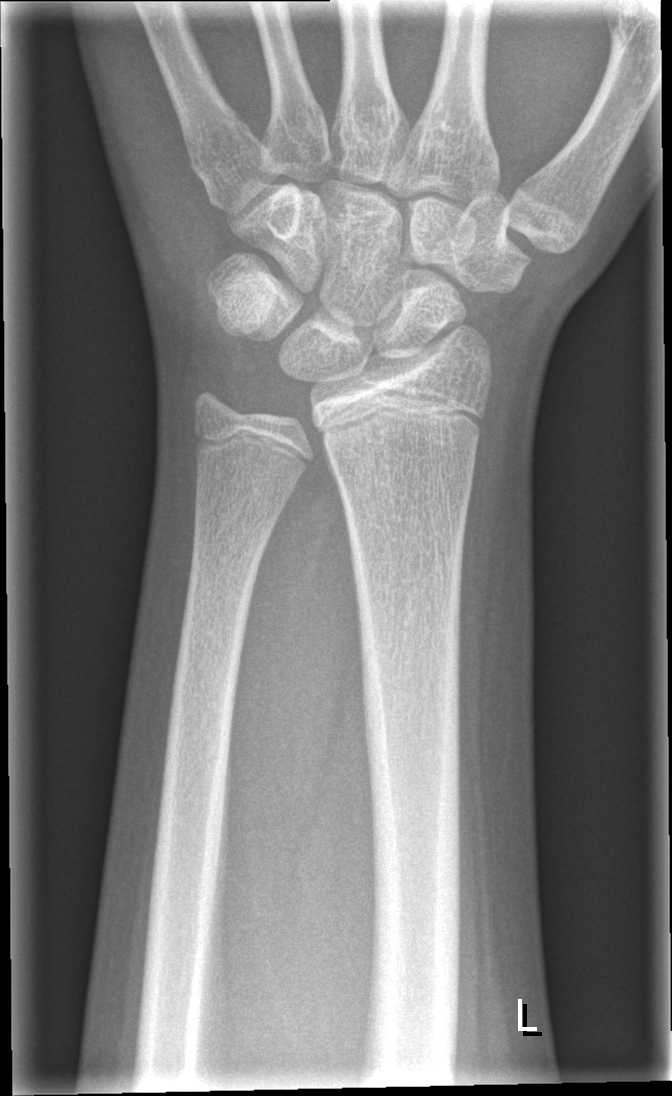

Left wrist X-ray; AP projection:
Fracture: none labeled.